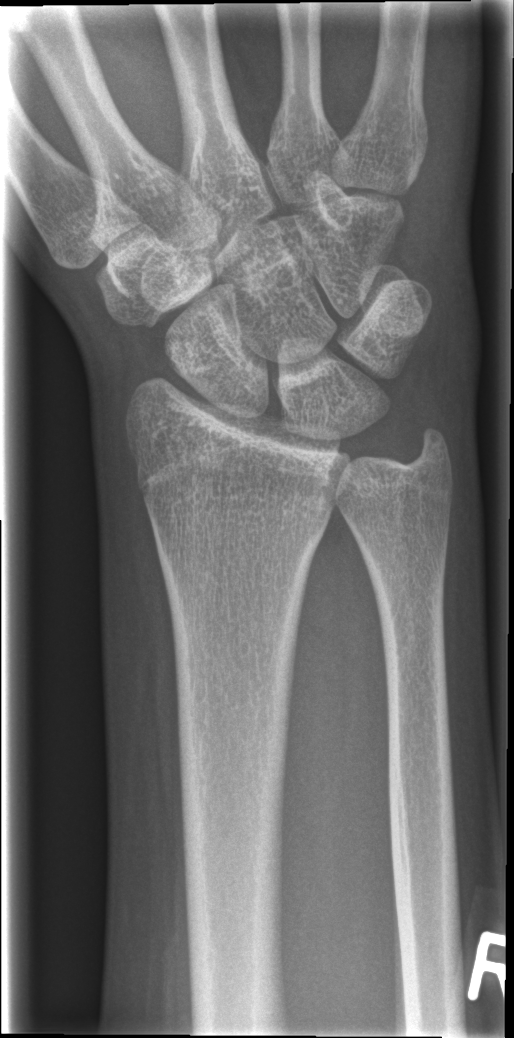
Rt wrist XR · PA · 15.7-year-old female · index exam:
FINDINGS — No Fx annotated.